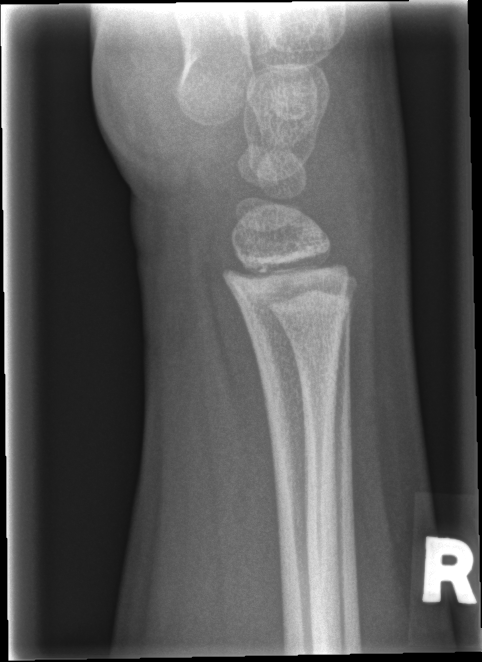
Right wrist XR, lat projection, age 8.6 y, boy —
Q: Locate any fractures.
A: No fracture bounding box